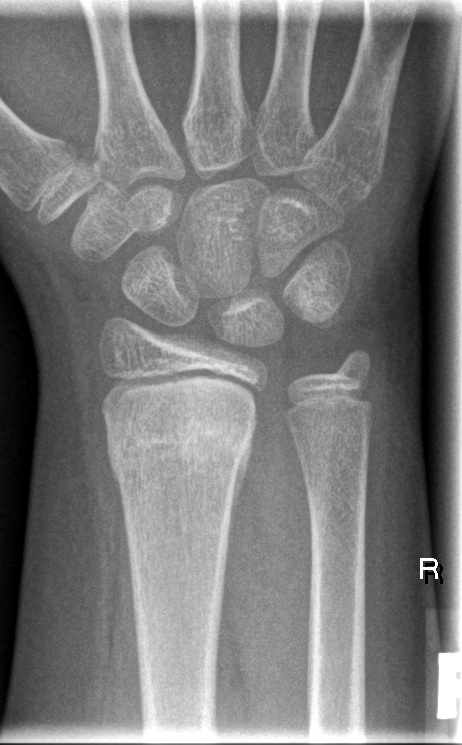
Right wrist plain film | PA projection | 462 by 745 pixels:
Periosteal reaction: 1 @ bbox(227, 424, 253, 552)
AO/OTA: 23r-M/3.1
Bone fracture: 1 @ bbox(104, 405, 257, 480)